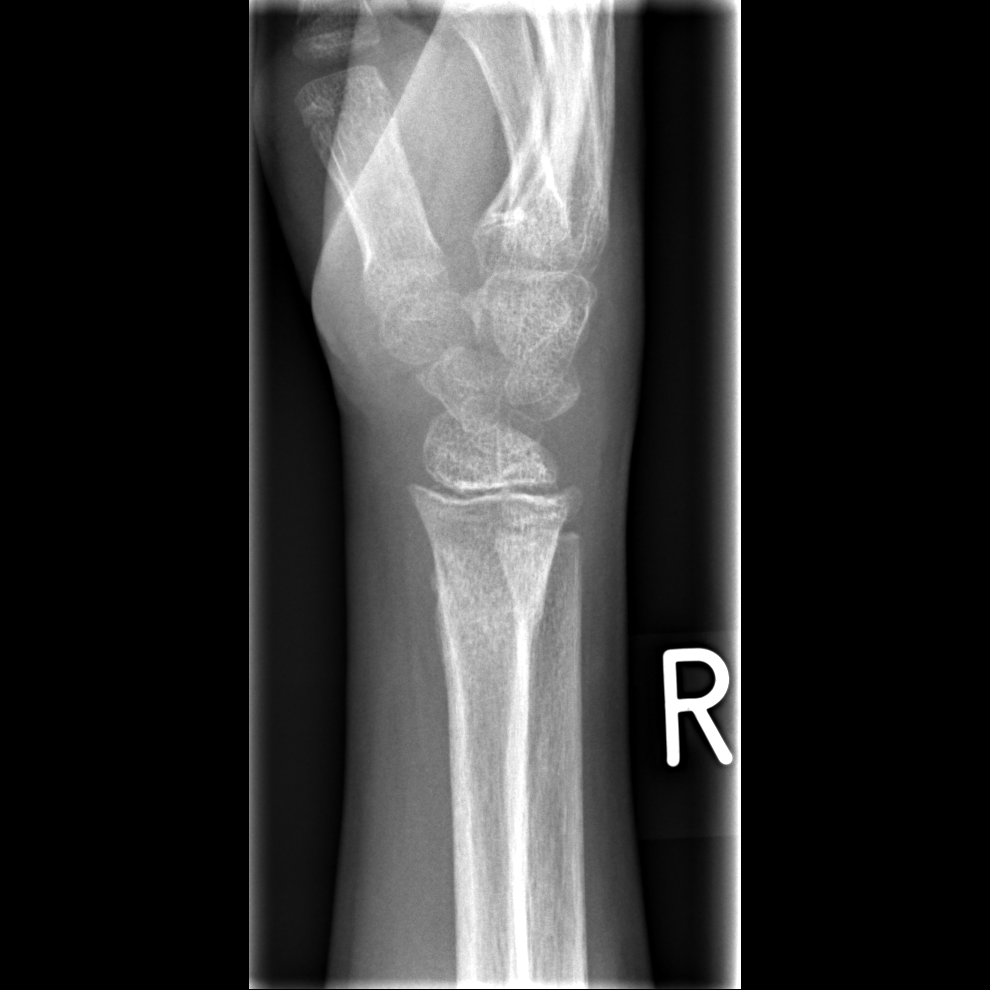
Lateral | right wrist pediatric wrist radiograph | pediatric patient (male, age 11.8) | acquired on Agfa:
Bone fracture identified at (left=428, top=540, right=549, bottom=653). AO code 23r-M/3.1. Osteopenic.